Left wrist XR · AP projection · 7.1-year-old girl · image size 646x952 —

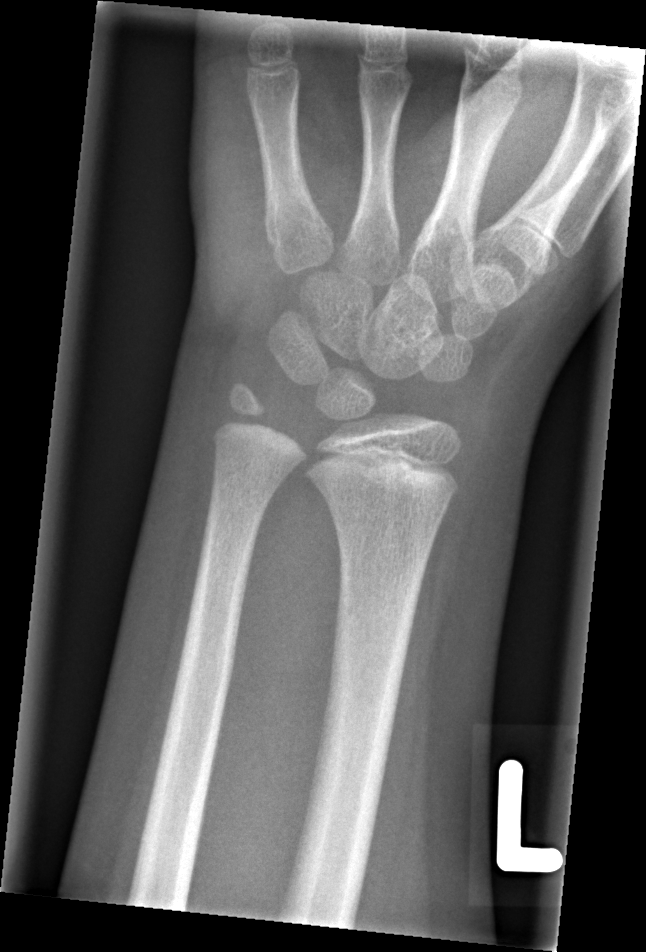
Fx = none labeled